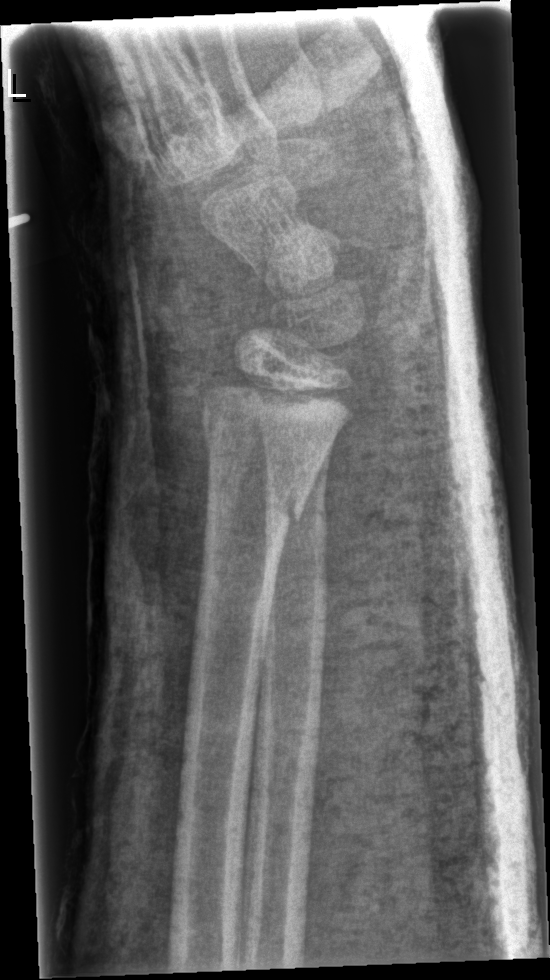 Lt wrist plain film, subsequent exam, cast present, Siemens, image size 550x980.
Boxes as x1,y1,x2,y2 (top-left / bottom-right, pixel units).
AO code 23r-M/2.1.
Fracture identified at 198 425 310 534.